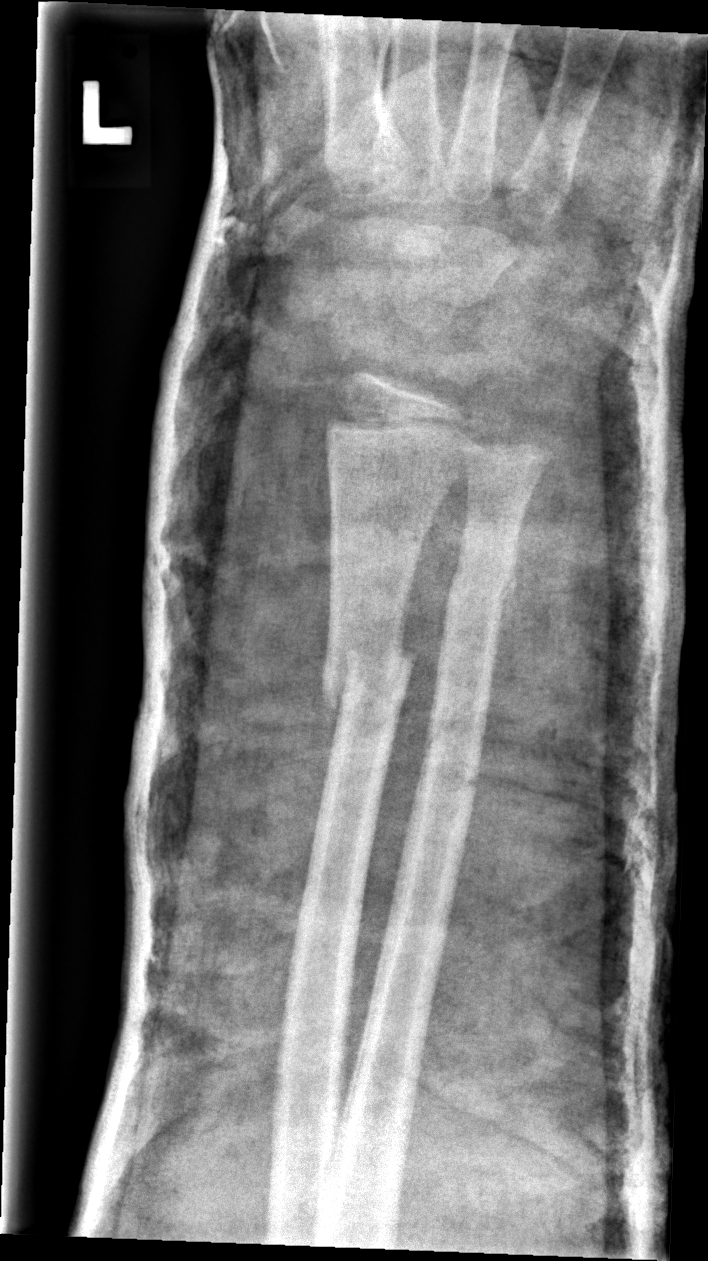
Posteroanterior view, L wrist X-ray, 5.5y M, in cast, image 102.0 mm wide
bone fracture = 2 @ (left=316, top=636, right=419, bottom=714); (left=421, top=719, right=484, bottom=797)
AO/OTA = 22-D/4.1